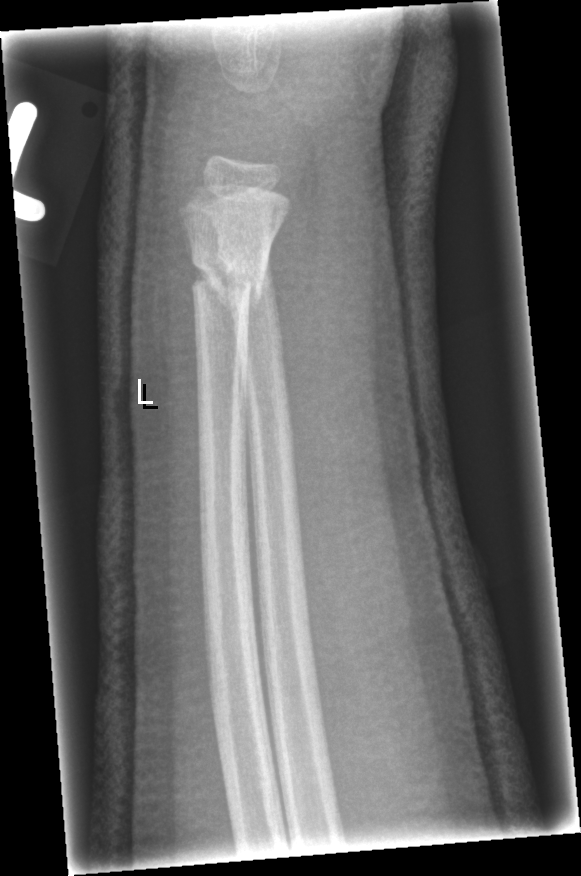
Lt wrist radiograph; lateral projection; follow-up study
{
  "_coords": "bounding boxes in image-pixel xyxy",
  "ao": "23r-M/3.1; 23u-M/2.1",
  "fracture": "(left=186, top=245, right=268, bottom=313)"
}